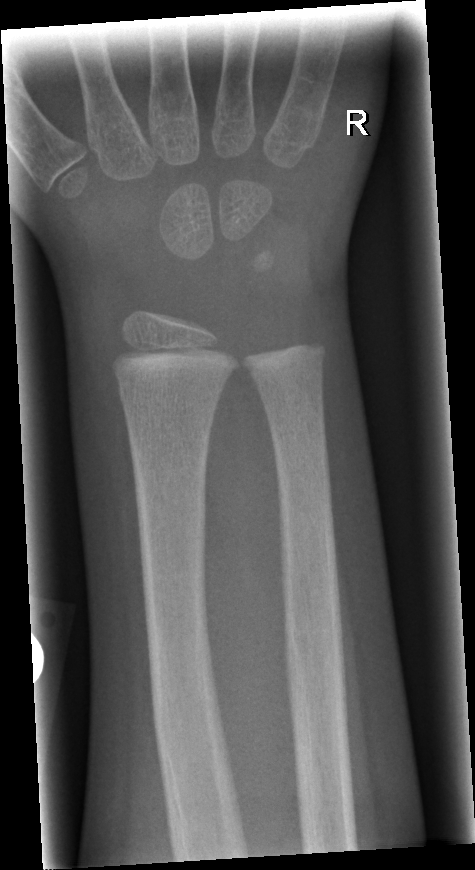 PA view · right wrist XR · pediatric patient (female, age 3.4) · acquired on Siemens
Bone fracture: none labeled